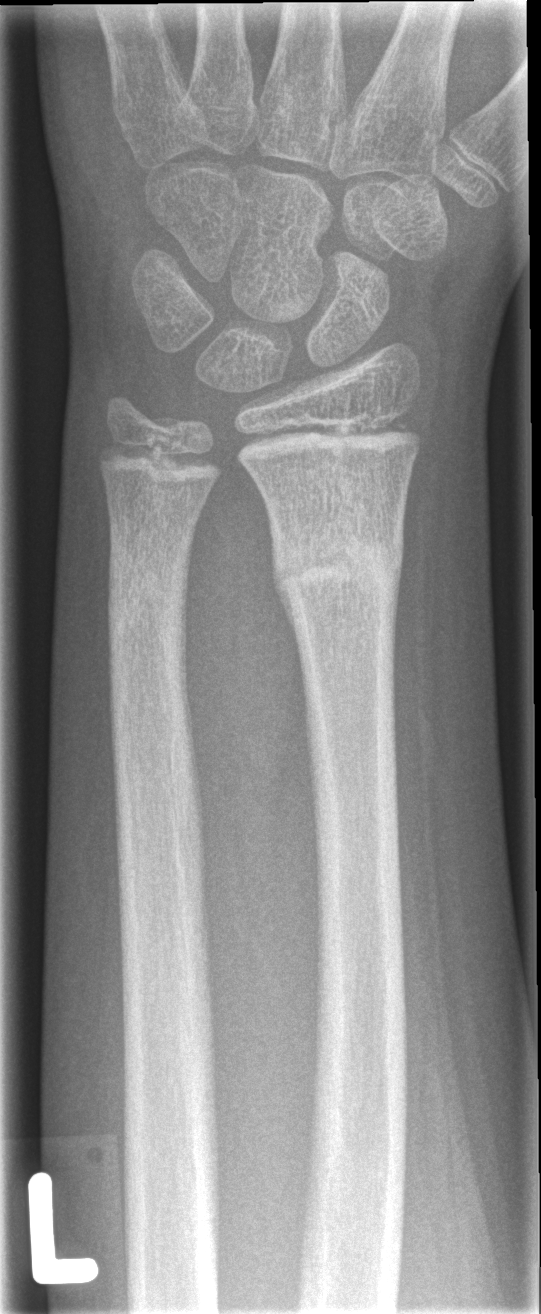 Frontal view; L wrist XR; pediatric patient (boy, age 10.4):
Coordinates are [x1, y1, x2, y2] in image pixels. AO/OTA classification: 23r-M/3.1; 23u-M/2.1. Two fractures at 264 516 407 621 | 100 566 196 654. Osteopenia.